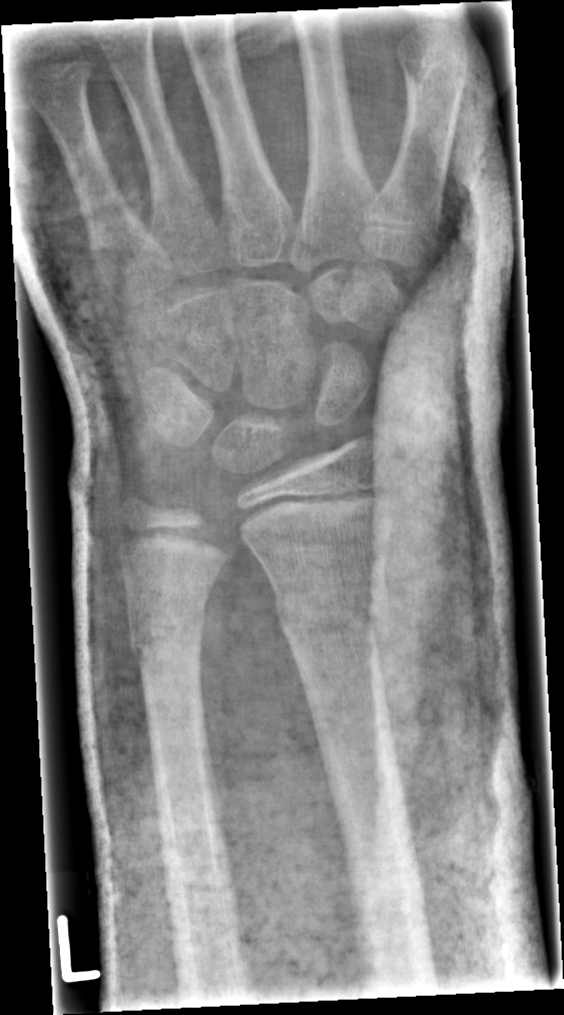

Left wrist radiograph; PA; imaged through cast; 564 x 1015 px
FINDINGS: Fracture: (left=269, top=581, right=386, bottom=649); (left=129, top=604, right=208, bottom=669).